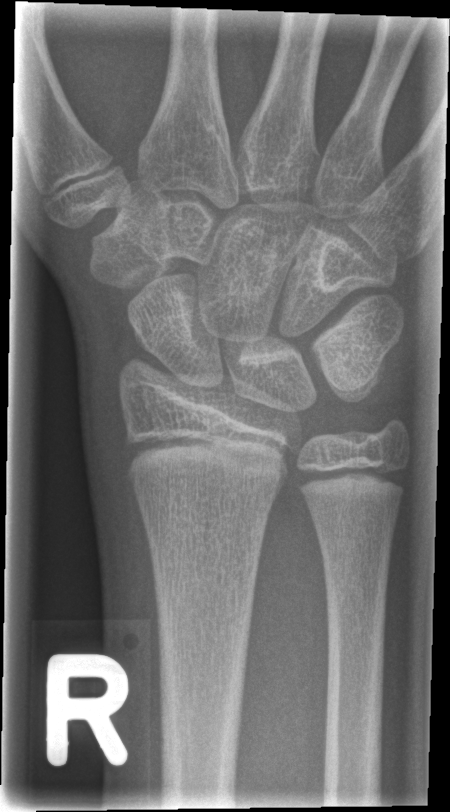 Right wrist pediatric wrist radiograph · posteroanterior
bone fracture: none labeled